R pediatric wrist radiograph | frontal | follow-up:
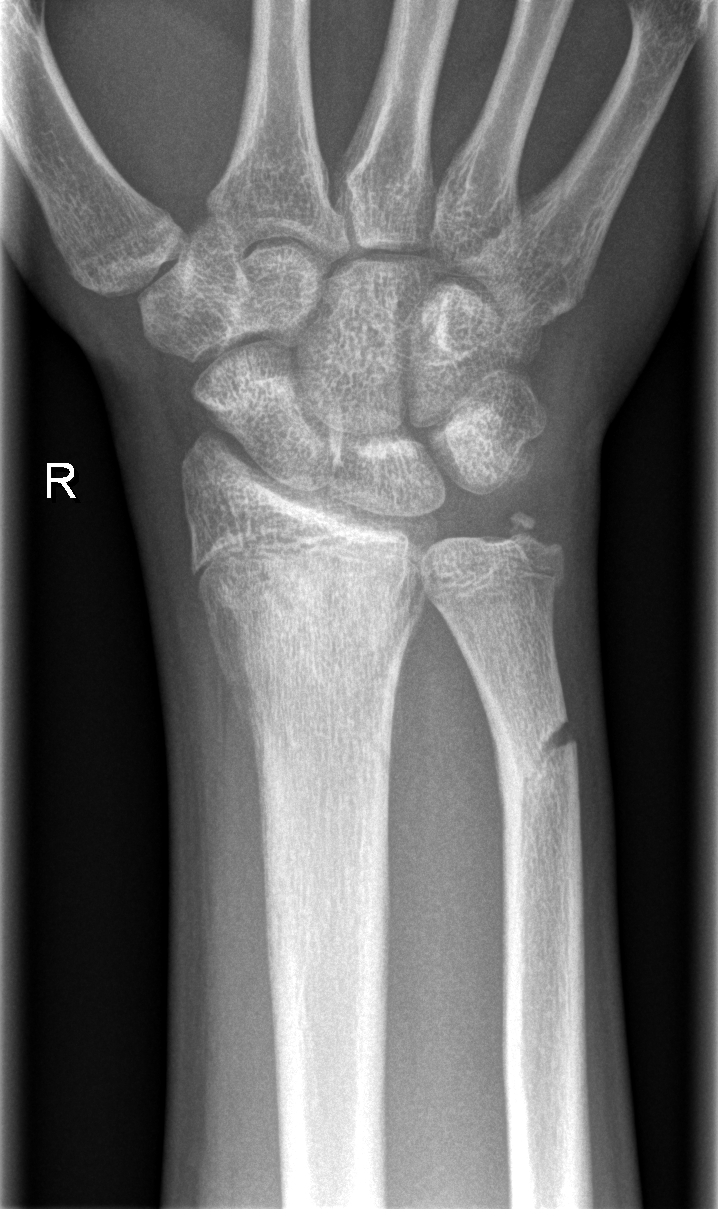

AO/OTA: 23r-M/3.1; 23u-M/2.1; 23u-E/7
bone fracture: 3 @ bbox(192, 544, 426, 706), bbox(490, 706, 584, 793), bbox(503, 501, 572, 567)
osteopenia: present